Left plain radiograph of the wrist; posteroanterior projection; cast present:
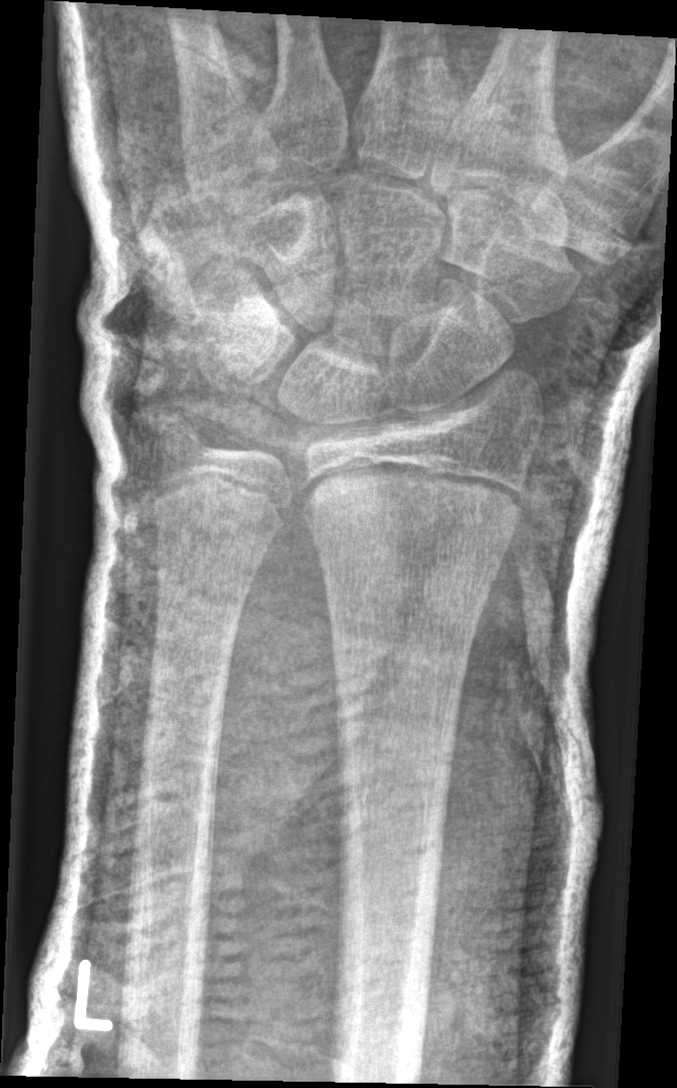 AO/OTA classification: 23r-E/2.1; 23u-E/7.
Fracture present, though not clearly seen in this view.